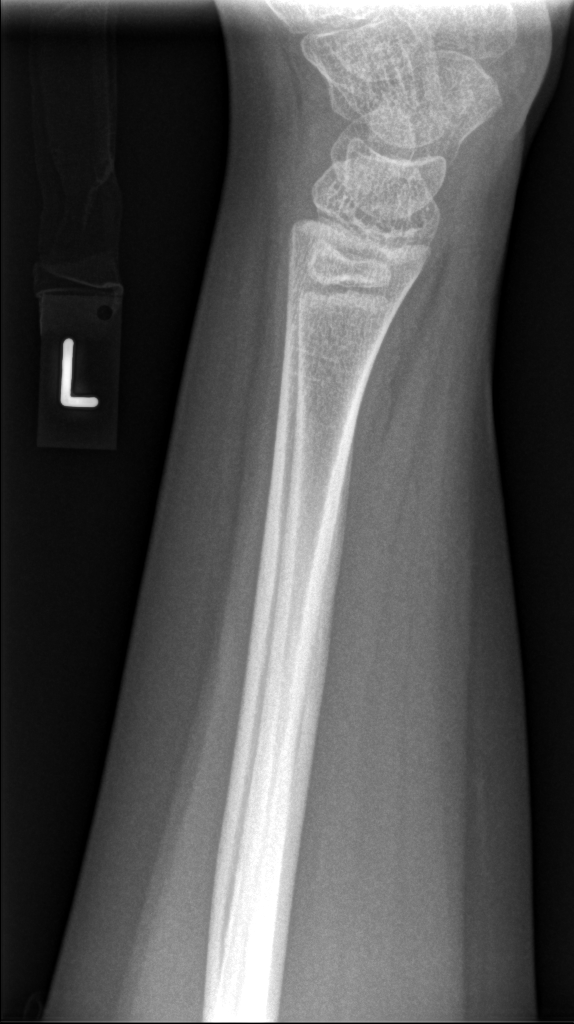

Left wrist radiograph, lateral view, pediatric patient (boy, age 10.6), initial study, acquired on Siemens
Fx: none labeled